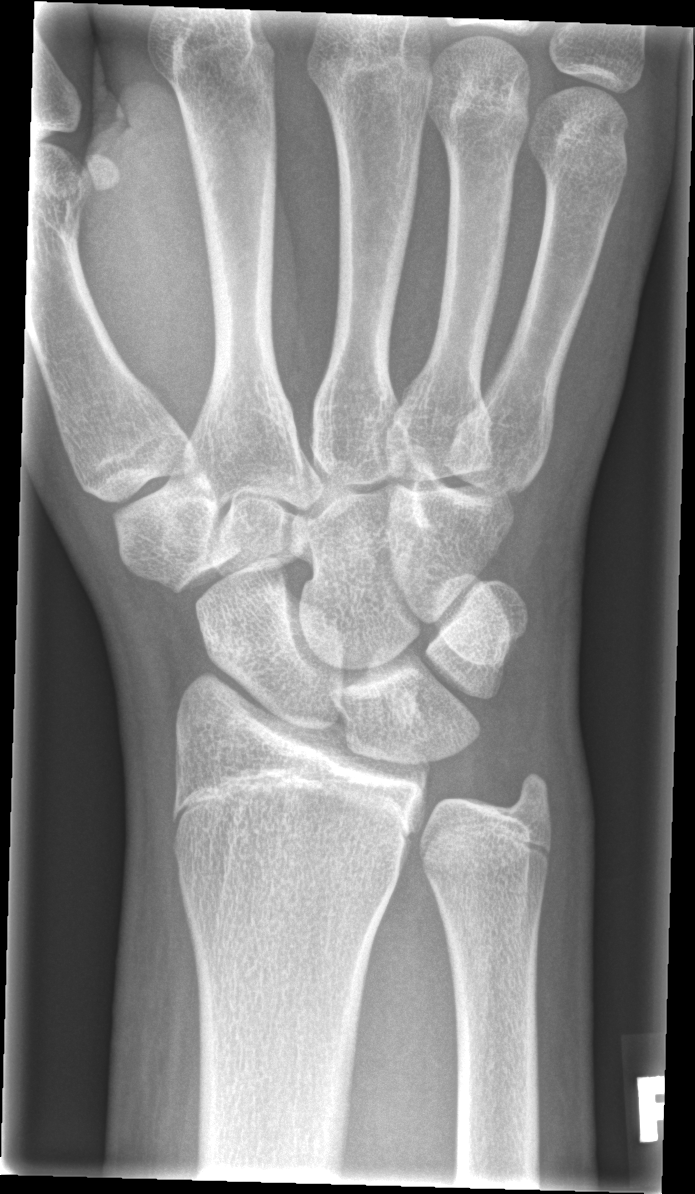

PA/AP, right wrist plain film, index exam —
Findings: Fracture: none labeled.